AP projection | Rt plain radiograph of the wrist | acquired on Siemens | image width 82.4 mm.

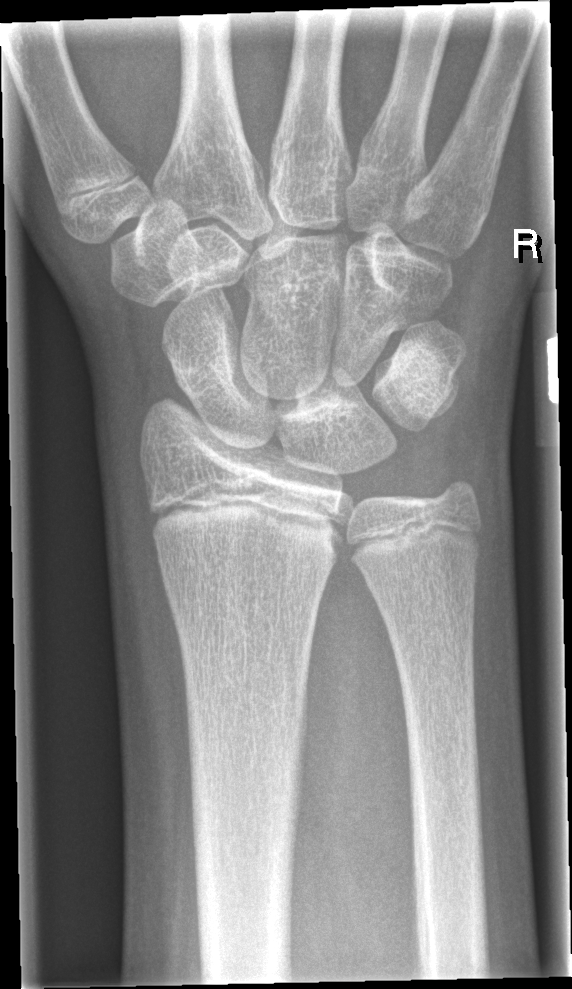
* Fx: none.